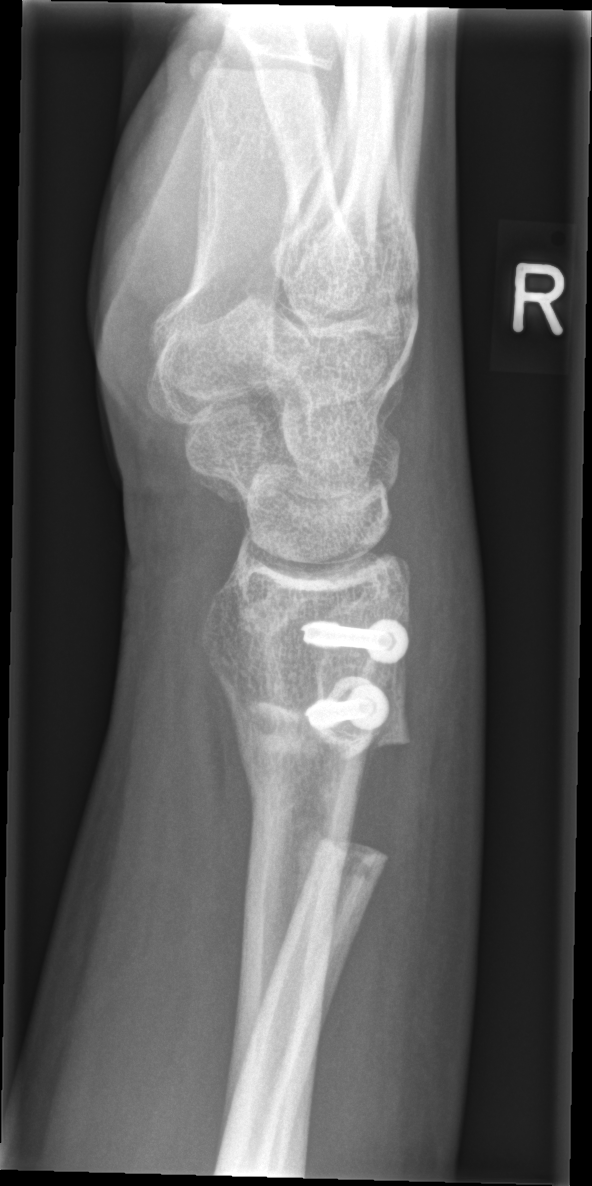 Right wrist plain radiograph of the wrist | lat projection | follow-up study.
# bounding boxes in image-pixel xyxy
boneanomaly: 1 @ (261, 599, 412, 898)
fracture: none labeled
metal: 2 @ (299, 615, 408, 667) (302, 675, 392, 734)